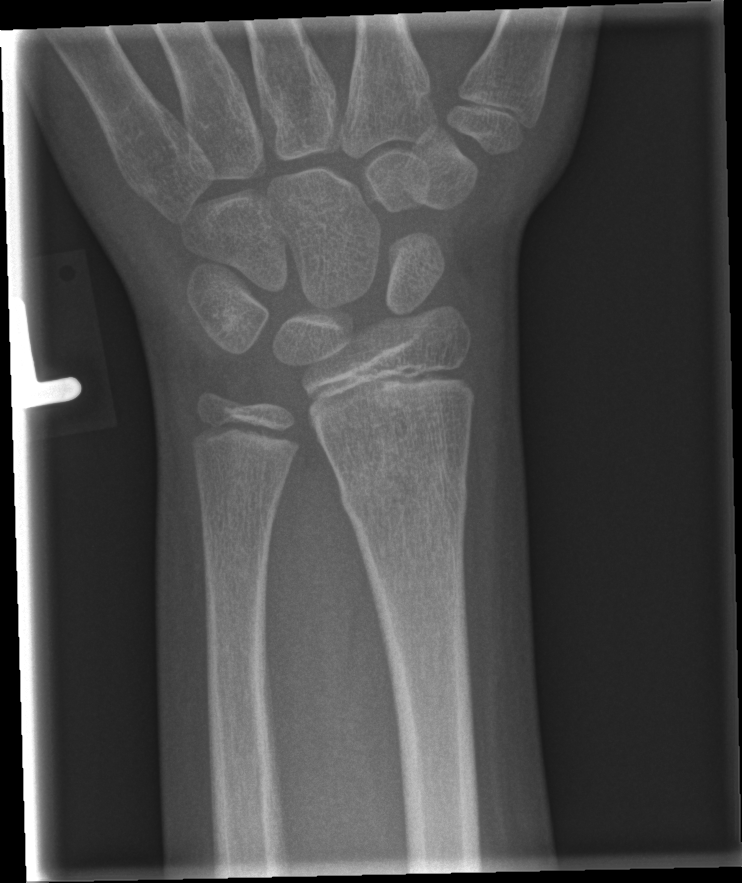
Left wrist X-ray · posteroanterior · age 11.1 y, male —
fracture = [x1=336, y1=459, x2=473, y2=540]
AO code = 23r-M/2.1